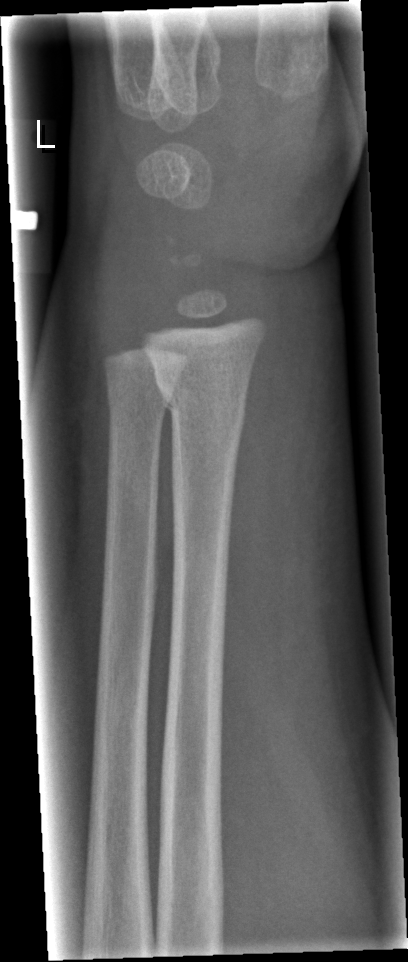
L wrist X-ray, lateral projection, age 4.5 y, boy —
Boxes as x1,y1,x2,y2 (top-left / bottom-right, pixel units). Bone fractures — [x1=153, y1=366, x2=251, y2=437]; [x1=104, y1=376, x2=177, y2=414].